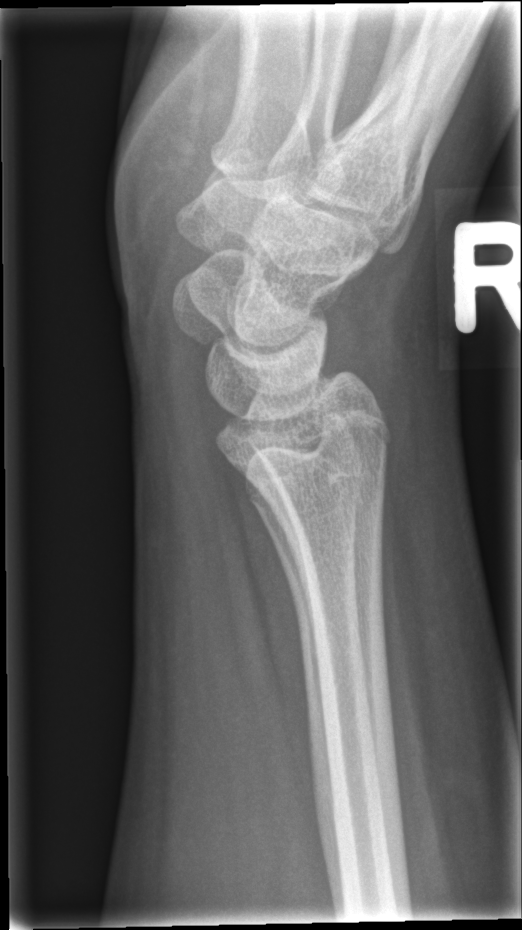

R wrist radiograph | lat projection | image size 522x930 —
Fracture: none labeled